R wrist X-ray | lateral projection.

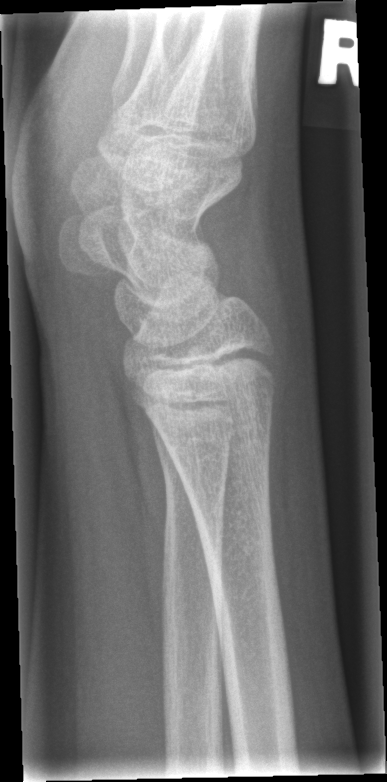
Bone fracture = none labeled